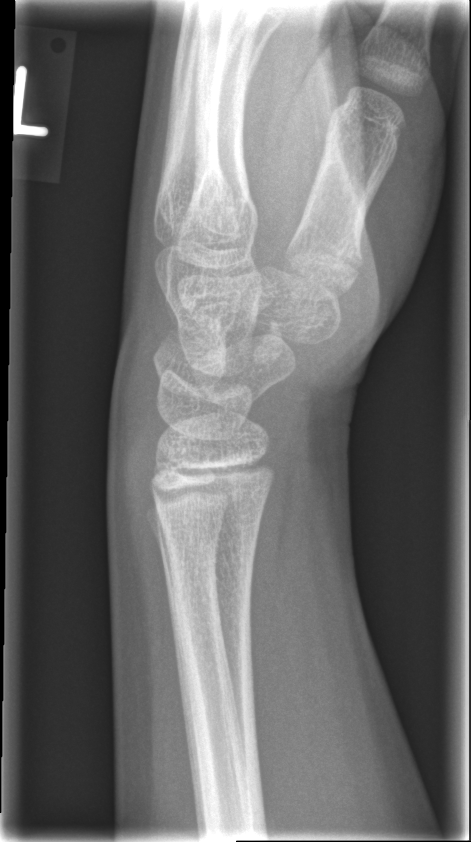
Left wrist X-ray; lat; image width 67.8 mm:
Fracture: none labeled.